R wrist radiograph · AP view · pediatric patient (girl, age 13) · initial study.

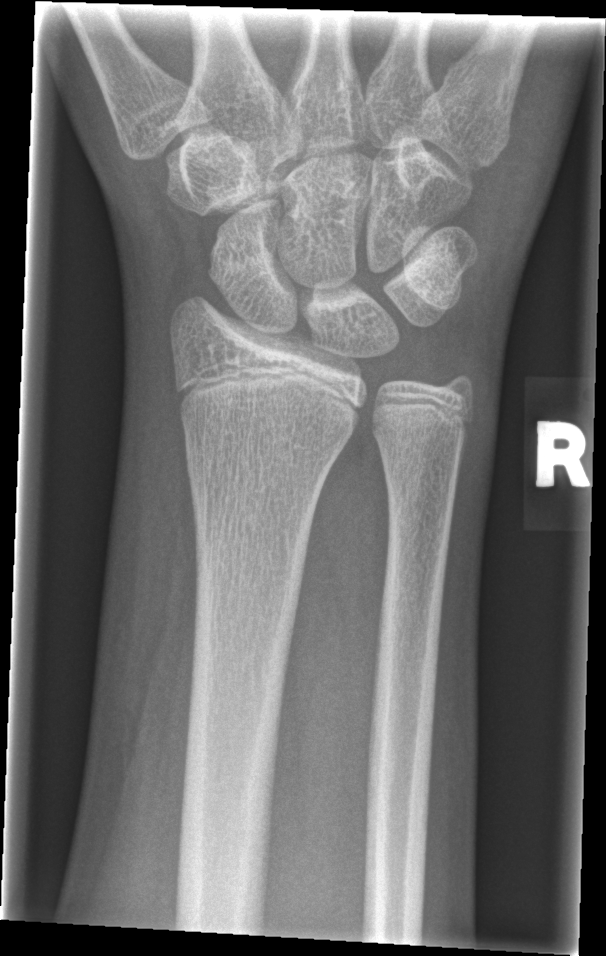   fracture: none labeled